Lateral view; Rt plain radiograph of the wrist; diagnosis uncertain

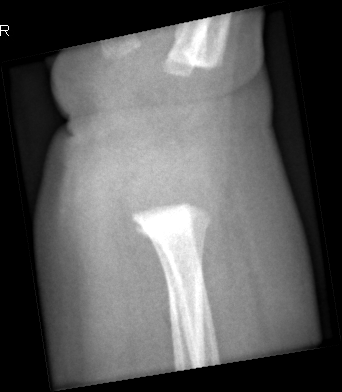
Findings: Fracture: none labeled.